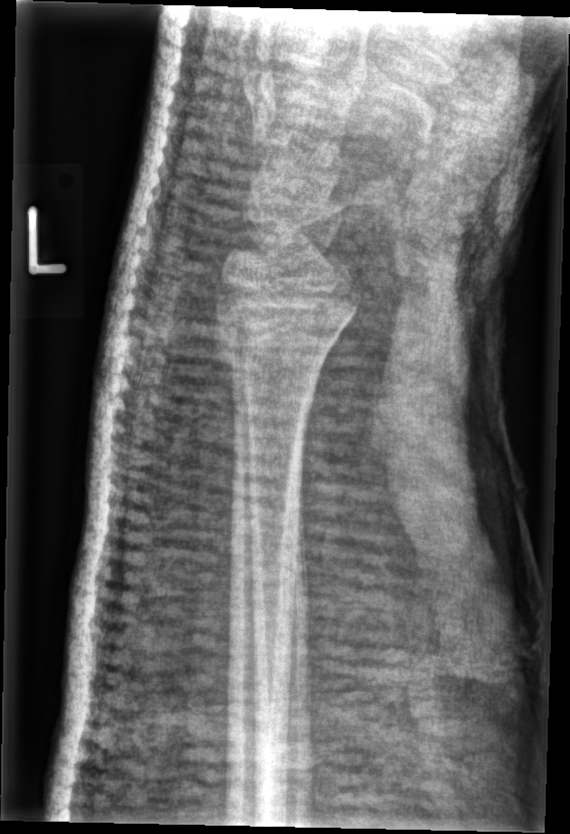

Left wrist plain radiograph of the wrist | lateral | female, 10 yo | imaged through cast | acquired on Siemens | 570x834:
Coordinates are [x1, y1, x2, y2] in image pixels. Bone fracture: bbox(210, 271, 368, 371).